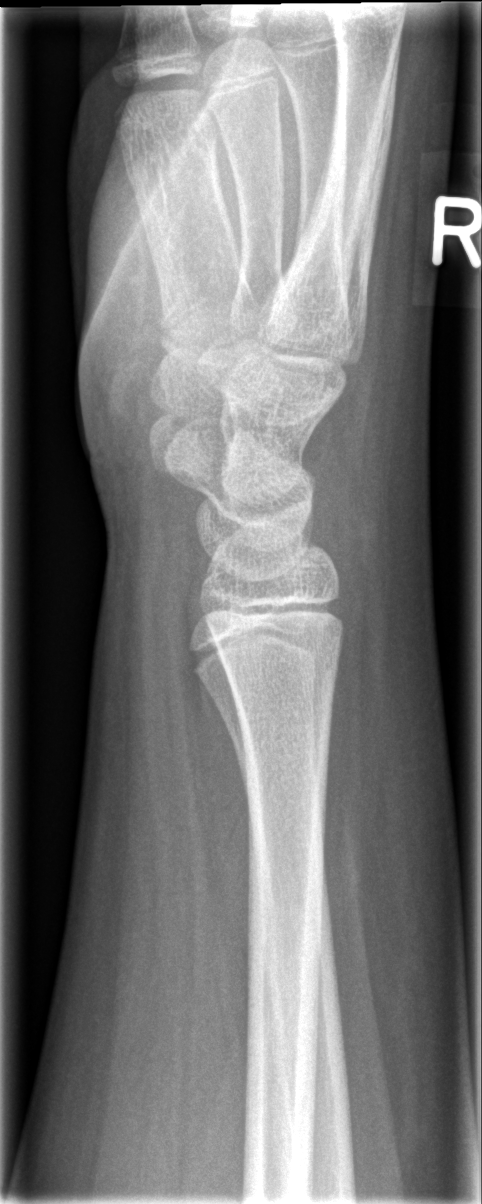

Lateral; right wrist plain film; male, 13.6 yo; image width 69.4 mm.
{"fracture": "none labeled"}